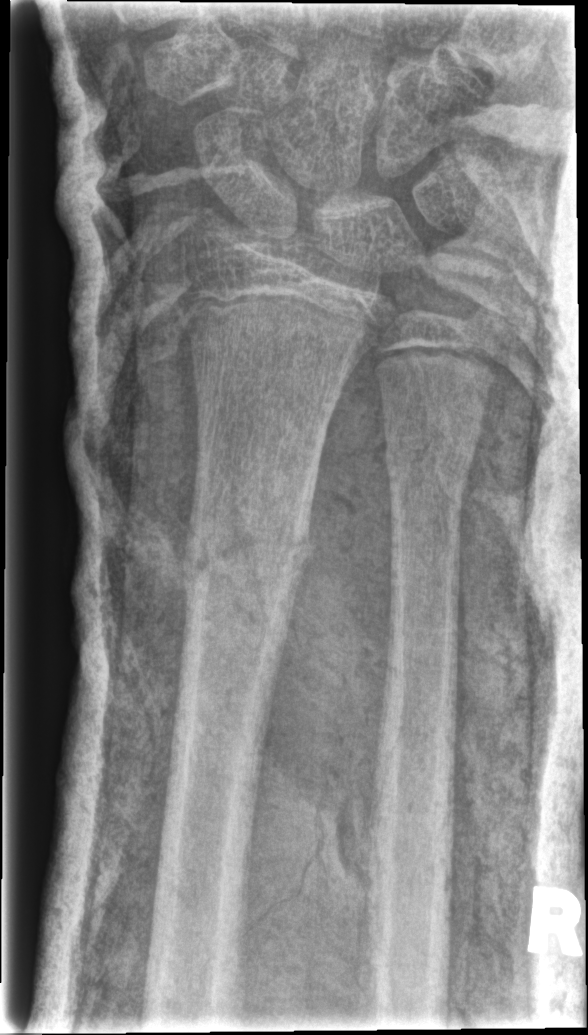
PA · right wrist pediatric wrist radiograph · age 15.2 y, boy · cast present
(bounding boxes in image-pixel xyxy)
Q: Is there a fracture?
A: Fx: 176 485 315 604
  378 429 476 506
Q: AO code?
A: AO code 23-M/3.1